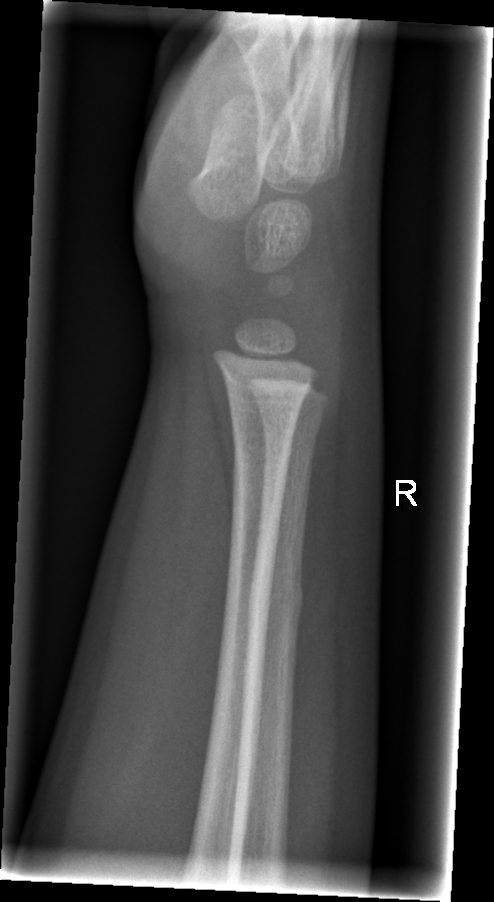

Lat · R wrist plain film · boy, 4.5 yo · initial study.
Q: What is the AO/OTA classification?
A: Fracture classified AO/OTA 22u-D/2.1
Q: Is there a fracture?
A: Bone fracture — 244 578 305 623